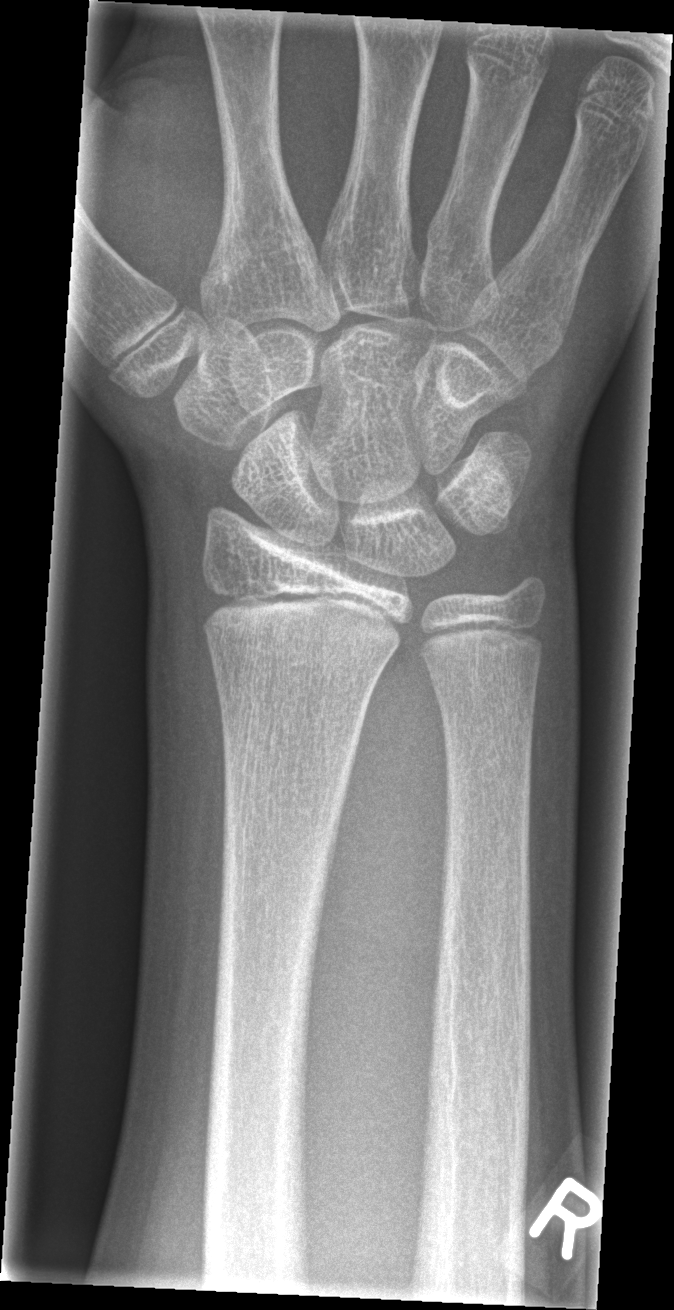 Right wrist plain film, PA view, 11.7-year-old boy, diagnosis uncertain, Siemens —
FINDINGS: Fracture: none labeled.